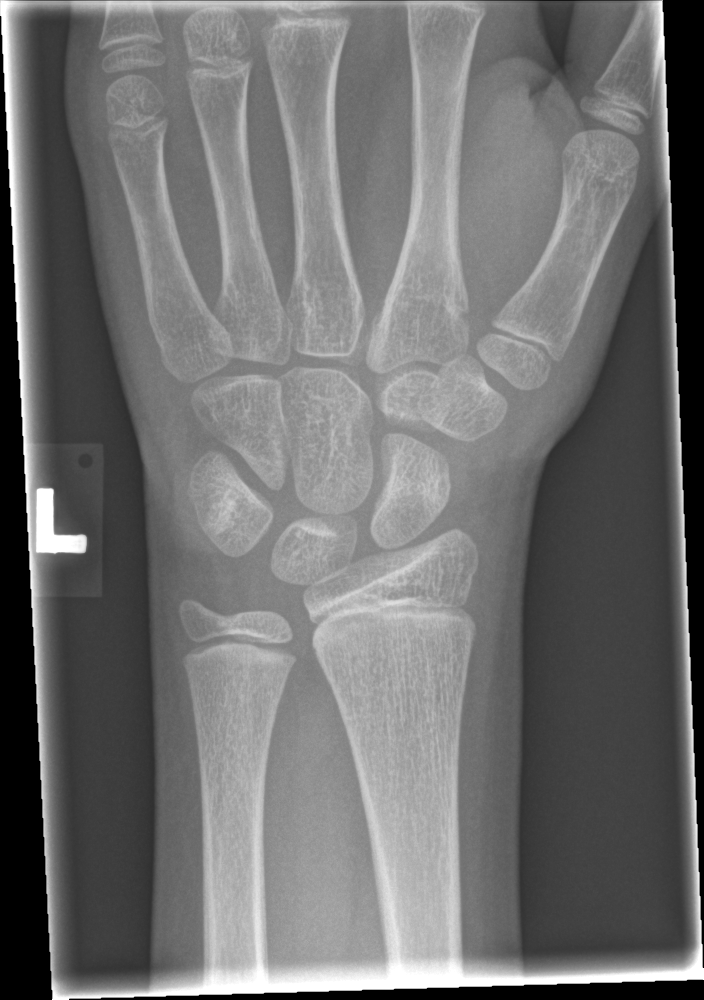
PA/AP view · left wrist plain film · 11.9y M · index exam —
FINDINGS: No fracture labeled.